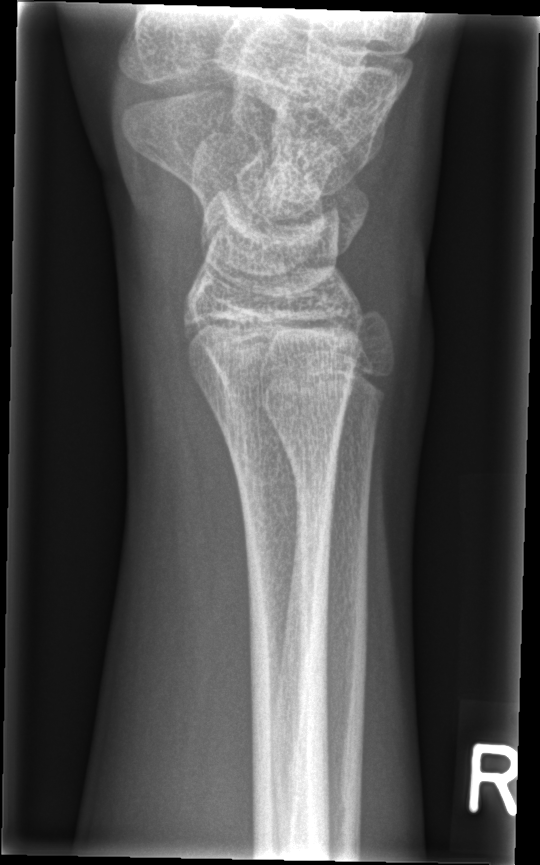

Right wrist X-ray, lateral, index exam —
* No fracture labeled.